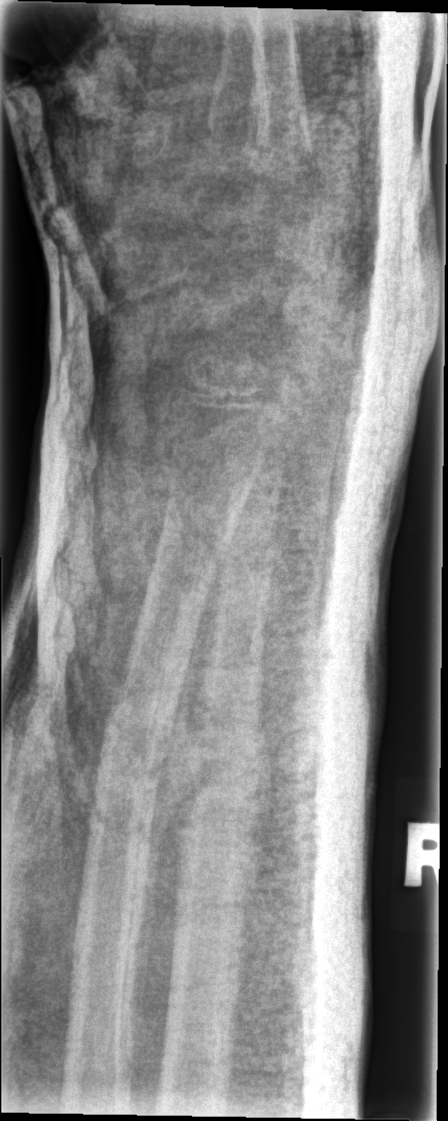
Rt pediatric wrist radiograph | female, 5.3 yo | in cast | Siemens
Q: Any fracture seen?
A: Two bone fractures at (174, 734, 264, 853) (82, 765, 157, 863)
Q: AO code?
A: AO code 22-D/4.1